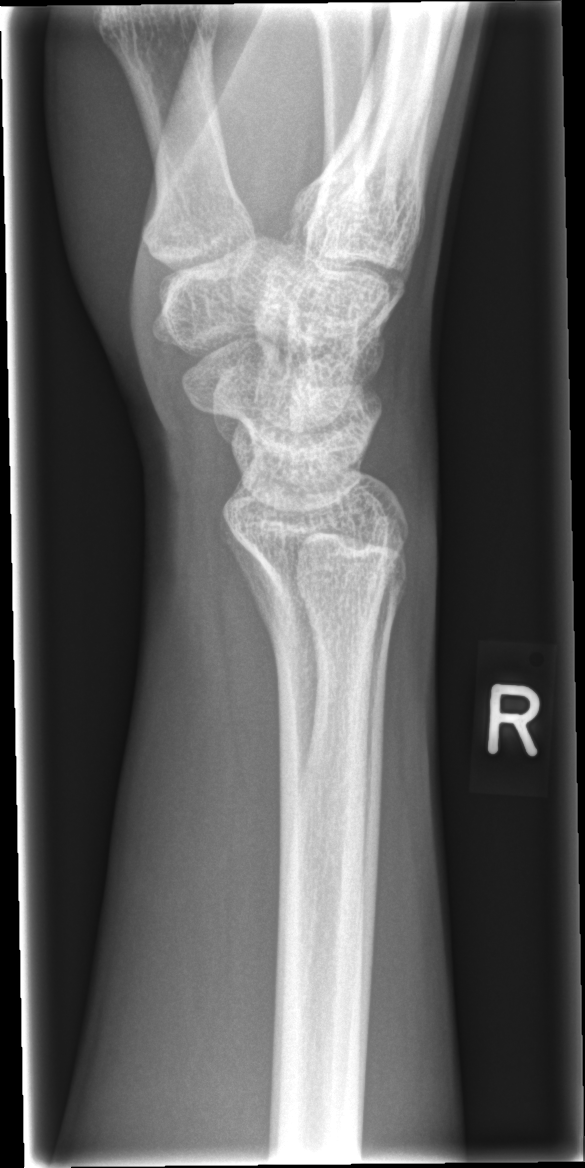

Lat projection, right wrist radiograph, 17.6-year-old male, diagnosis uncertain
Fx — 242 522 414 650.